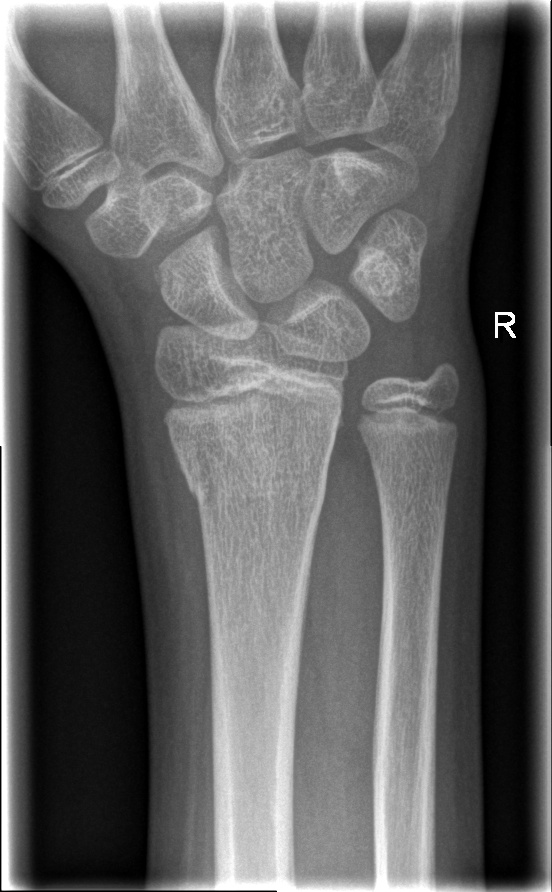 R wrist X-ray; posteroanterior view; presentation radiograph; detector: Siemens
{"fracture": "bbox(175, 437, 332, 519)", "ao": "23r-M/2.1", "boneanomaly": "bbox(146, 249, 196, 317)"}